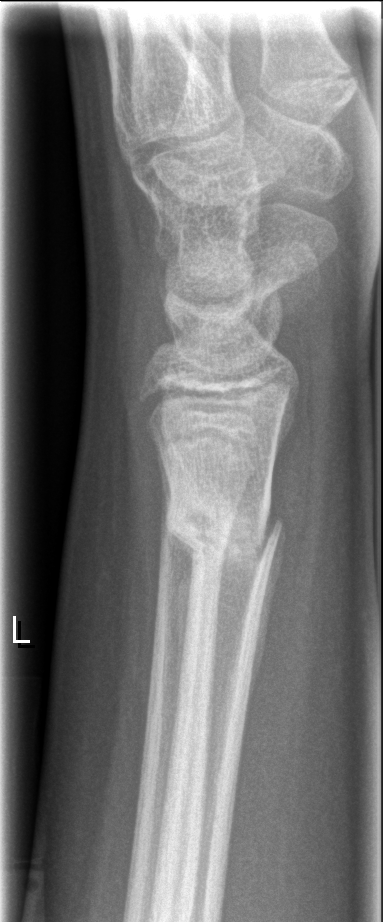 Lateral projection, Lt wrist X-ray, age 13.1 y, male.
* One periosteal reaction at 235 525 296 788.
* Reduced bone mineral density.
* One bone fracture at 161 504 286 569.